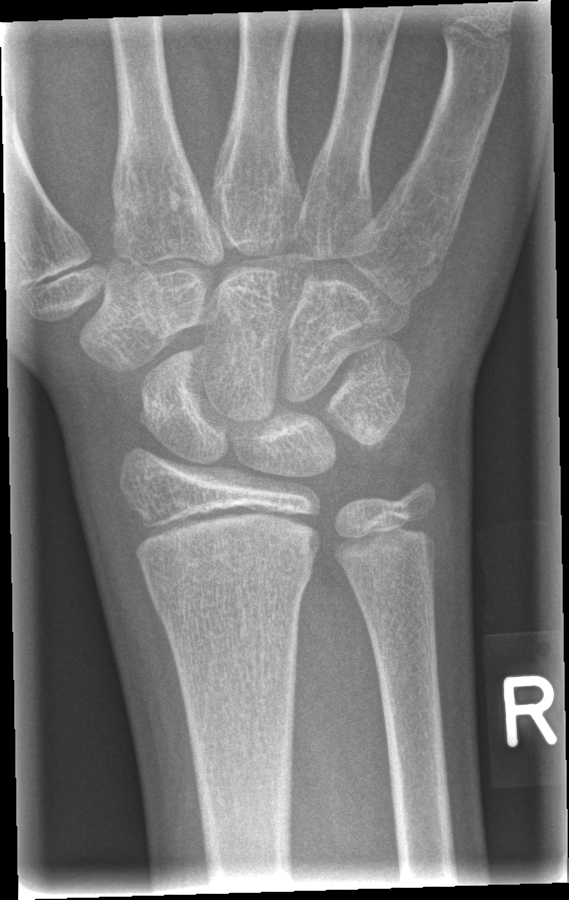
AP projection, right wrist X-ray —
AO code 23r-M/2.1. Fracture identified at (136, 543, 317, 608).